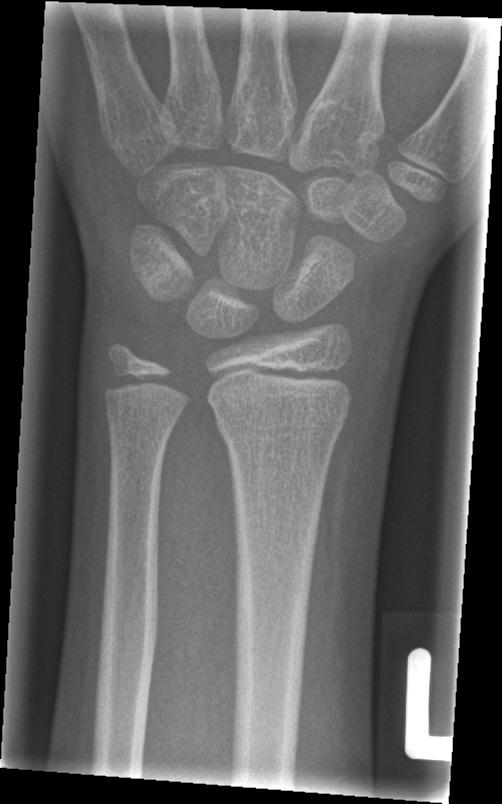
Lt plain radiograph of the wrist · AP projection · pediatric patient (female, age 10.2):
(coordinates are [x1, y1, x2, y2] in image pixels)
Fracture: 1 @ bbox(213, 401, 348, 450)